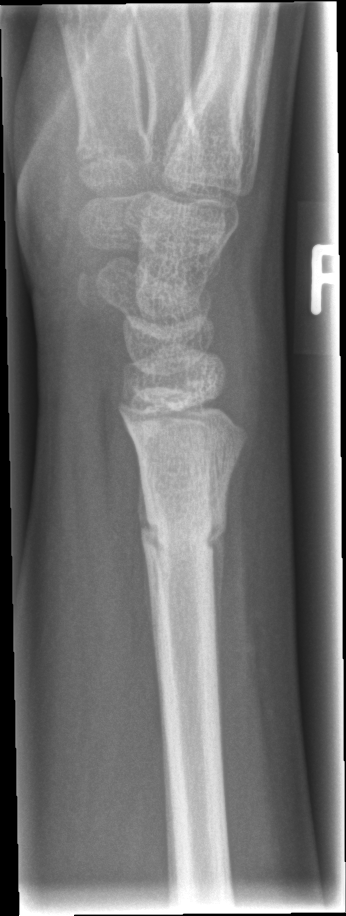
Lat projection, Rt pediatric wrist radiograph.
* Bounding boxes in image-pixel xyxy.
* Fracture — bbox(137, 501, 230, 569).
* Two periosteal new bone at bbox(209, 529, 225, 662), bbox(138, 465, 151, 530).